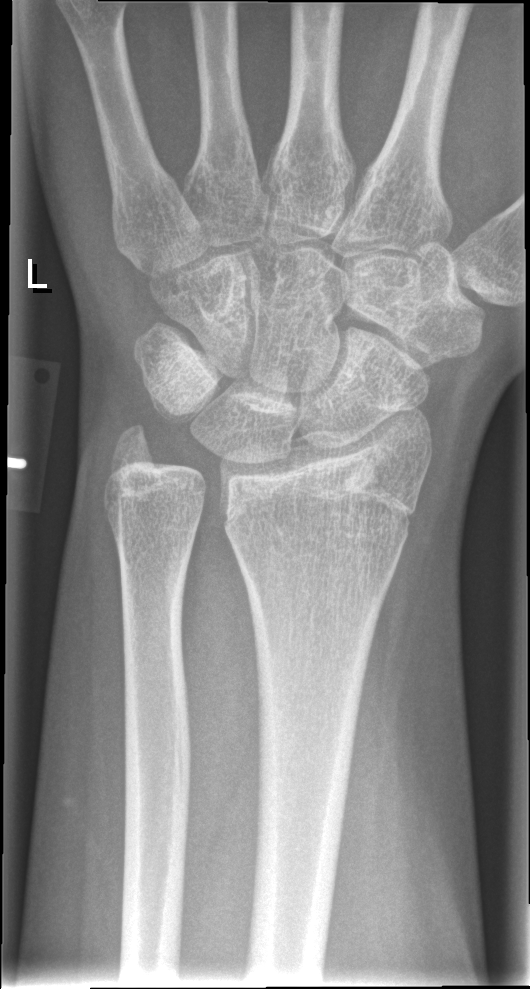
Frontal projection · Lt wrist plain film · female, 16.8 yo.
FINDINGS: No fracture annotation.